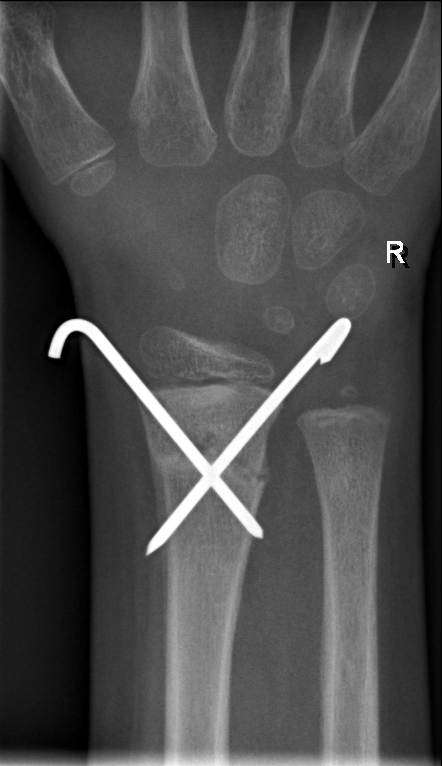 R pediatric wrist radiograph, posteroanterior view.
Findings: Two Fx at (left=146, top=431, right=273, bottom=501), (left=312, top=460, right=385, bottom=518). One metal at (left=45, top=318, right=352, bottom=555). Periosteal reaction identified at (left=148, top=445, right=167, bottom=530), (left=161, top=540, right=169, bottom=695). Osteopenia. AO/OTA classification: 23r-M/3.1; 23u-M/2.1.